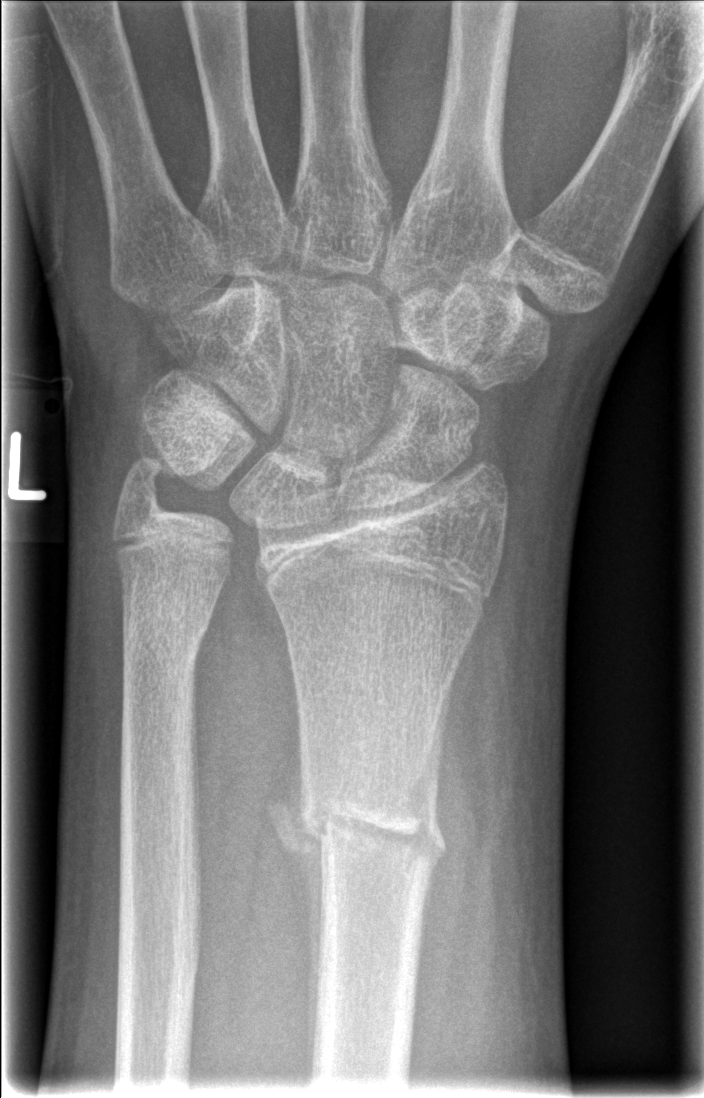

L plain radiograph of the wrist; frontal; pediatric patient (male, age 14.2); follow-up; image 101.4 mm wide.
Periosteal new bone identified at (left=266, top=759, right=324, bottom=1066).
Reduced bone mineral density.
Fracture classified AO/OTA 23r-M/3.1; 23u-M/2.1.
Two fractures at (left=293, top=776, right=453, bottom=886) (left=116, top=596, right=216, bottom=675).